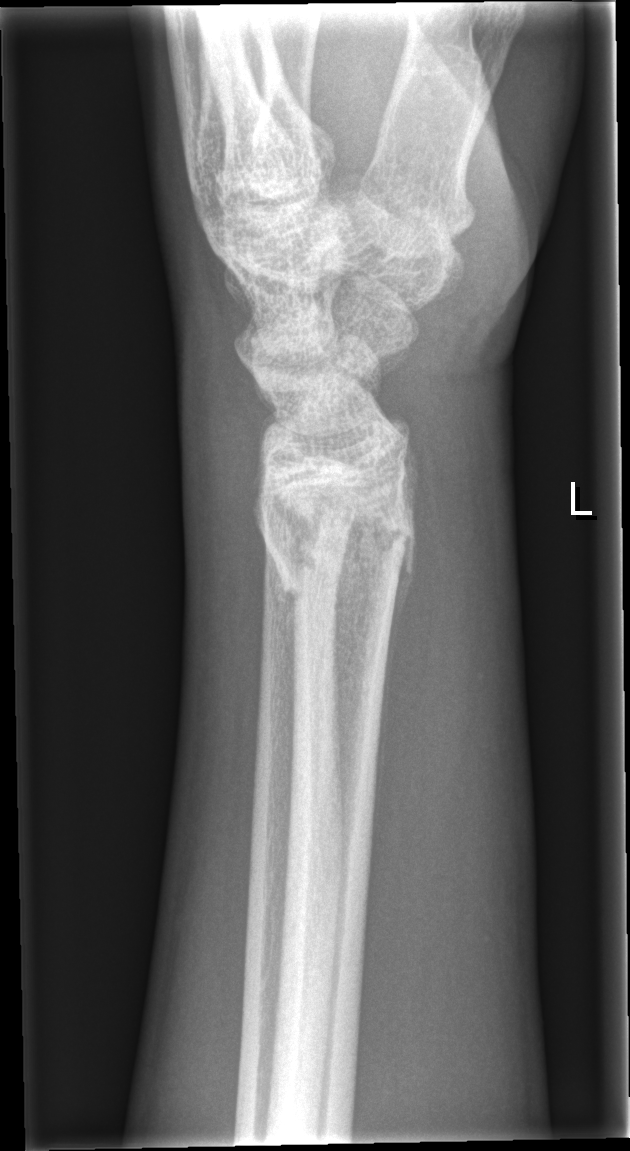
Left wrist XR · lat · subsequent exam.
* Periosteal thickening identified at <369,508>-<417,848>.
* One bone fracture at <262,476>-<410,610>.
* Osteopenia.
* Fracture classified AO/OTA 23r-M/3.1; 23u-E/7.